Lat view, Lt wrist radiograph, age 15.1 y, boy — 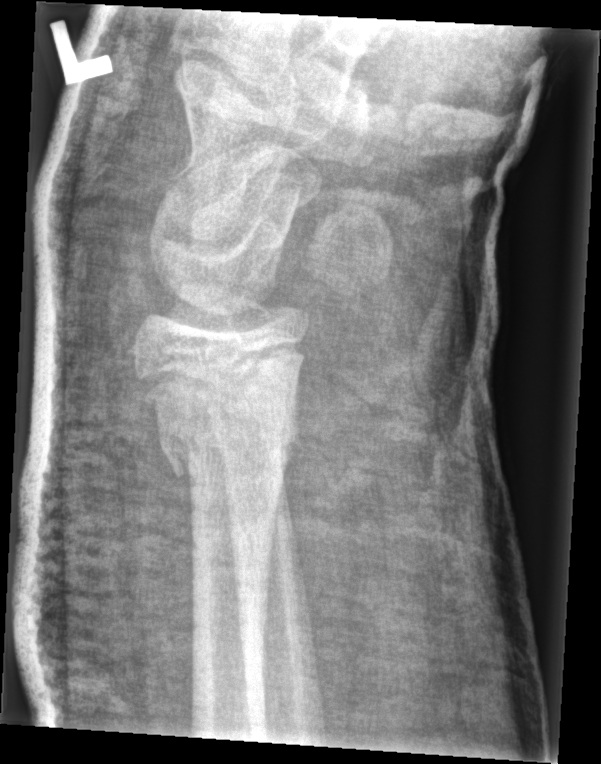
Q: AO code?
A: Fracture classified AO/OTA 23r-M/3.1; 23u-E/7
Q: Is there a fracture?
A: Bone fracture identified at 144,393,303,482